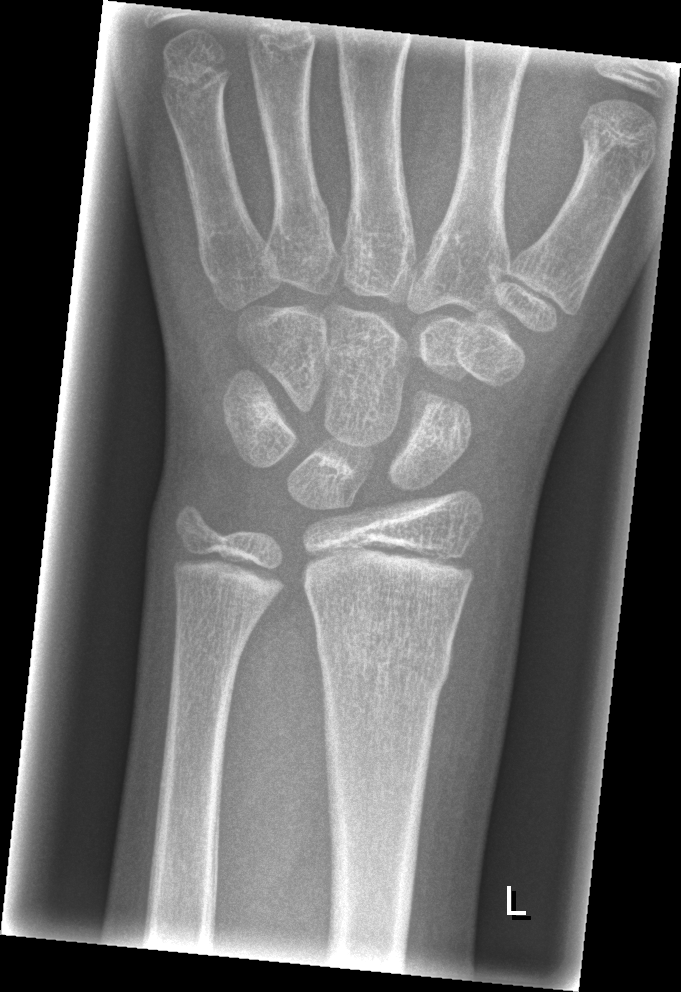

AP, L wrist radiograph, pediatric patient (male, age 11.3).
Boxes as x1,y1,x2,y2 (top-left / bottom-right, pixel units). Fracture identified at [x1=314, y1=614, x2=454, y2=694].